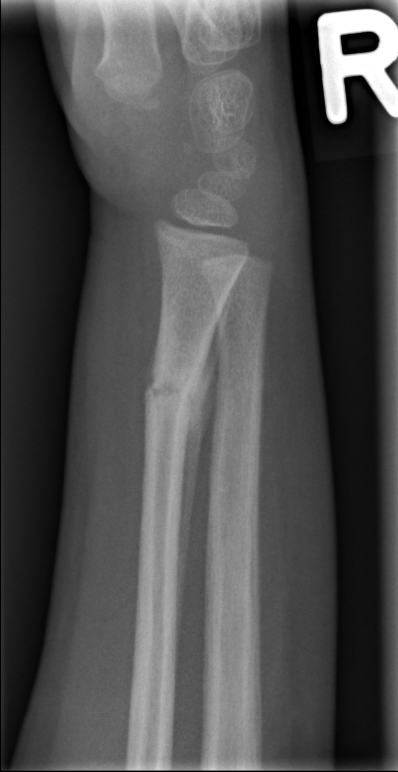
Lat, right wrist X-ray, 4.2y F —
Bounding boxes in image-pixel xyxy. Fracture identified at (141, 357, 217, 431). One periosteal new bone at (174, 263, 237, 717).